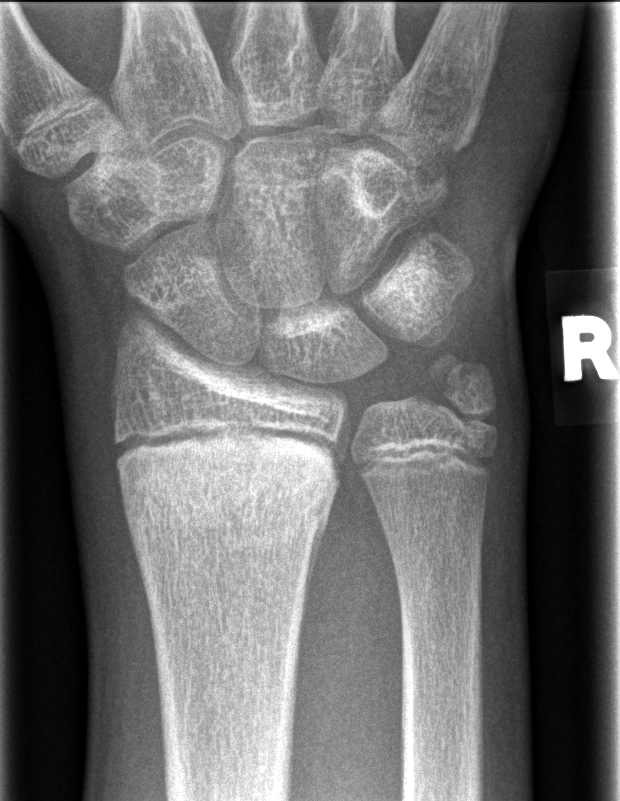

Posteroanterior, R wrist plain film, 14.1y M, image size 620x801:
Findings: (boxes as x1,y1,x2,y2 (top-left / bottom-right, pixel units)) AO/OTA classification: 23r-E/2.1; 23u-E/7. Bone fracture: <113,442>-<339,552> <422,342>-<507,448>.